Lt wrist radiograph; posteroanterior projection; Siemens.

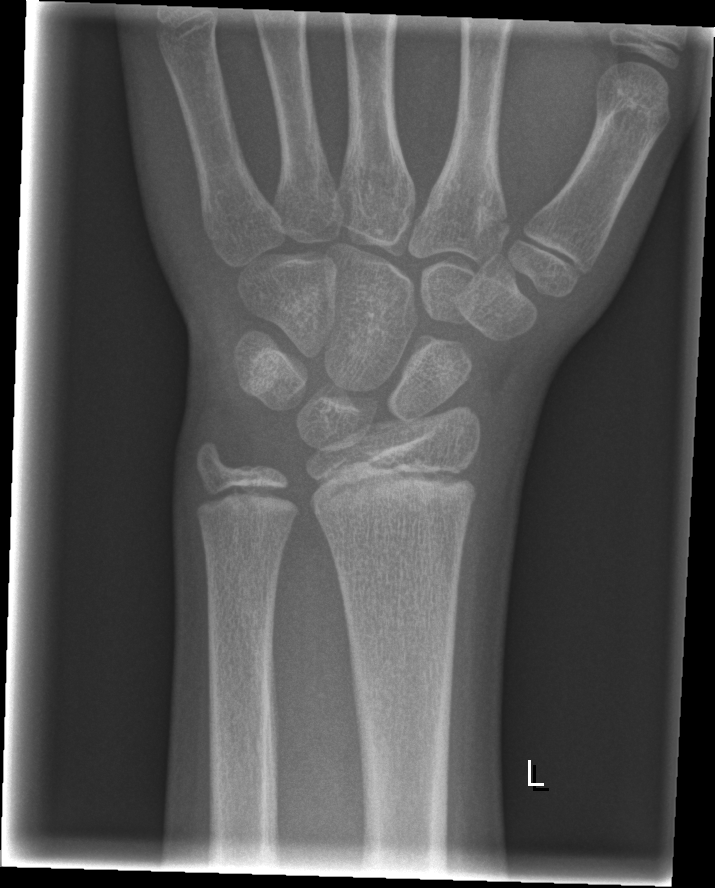

No Fx annotated.